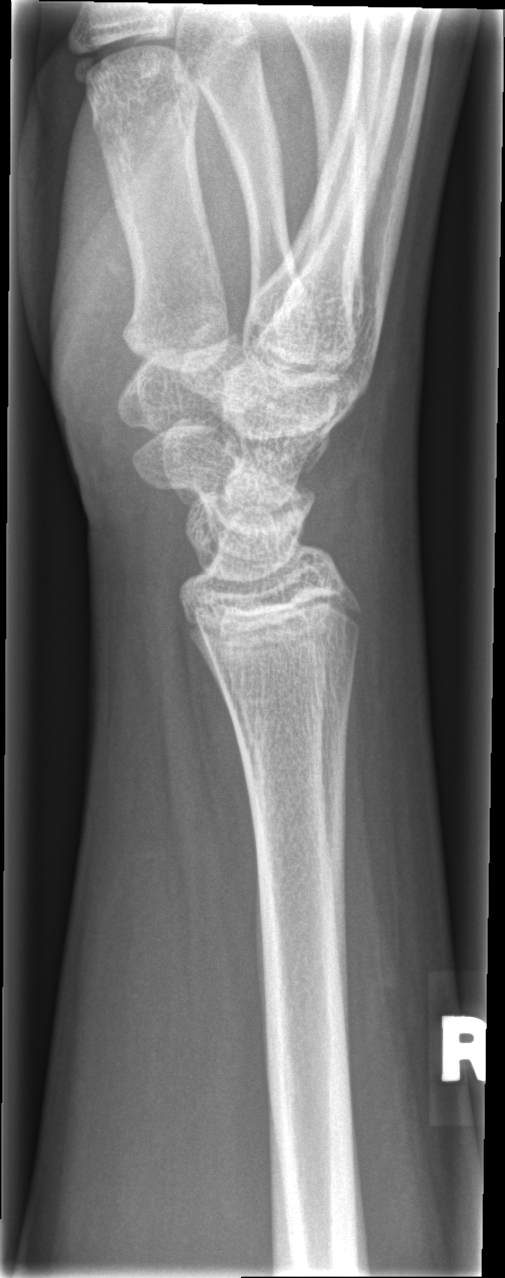 Right plain radiograph of the wrist, lat view, detector: Siemens.
{
  "fracture": "none labeled"
}